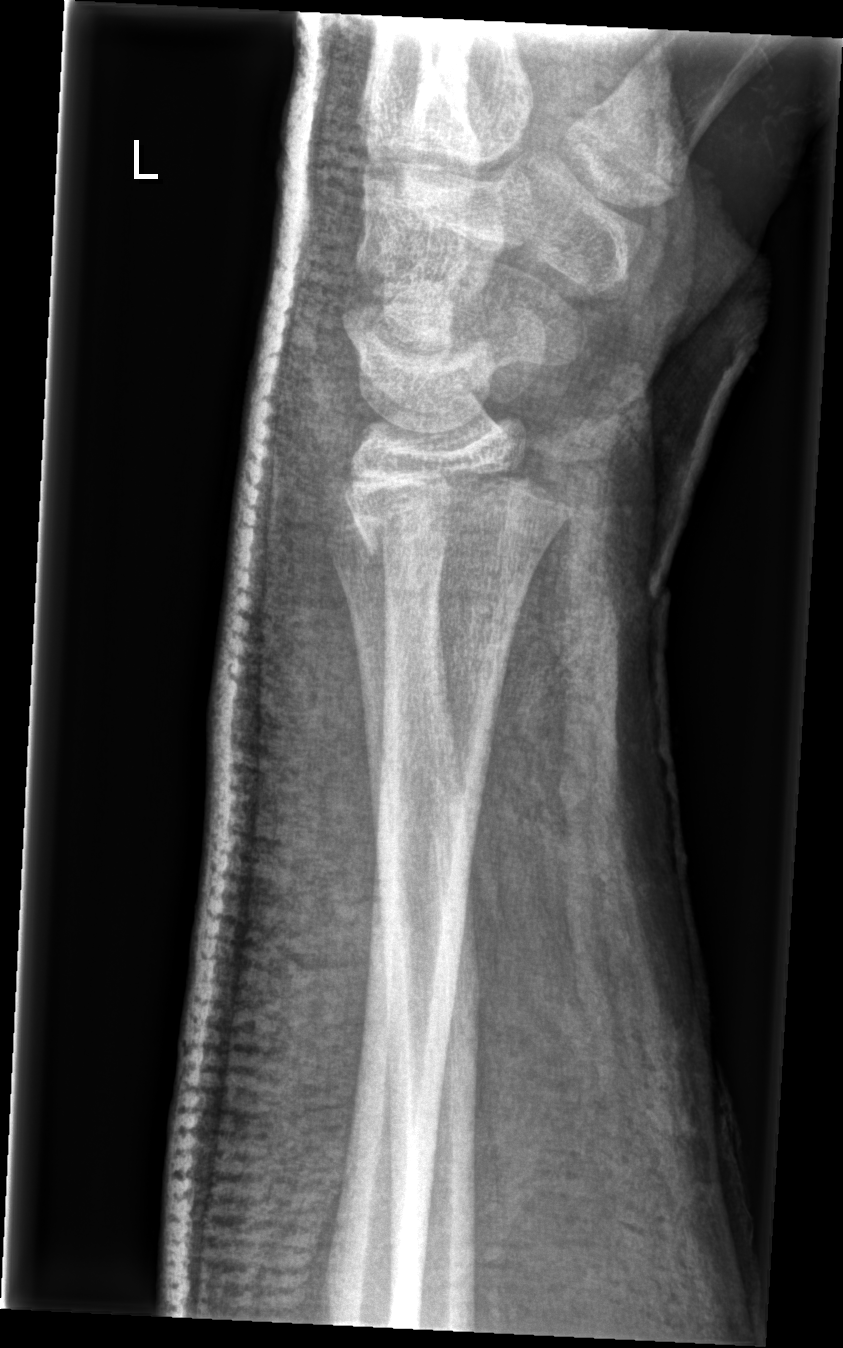
Lateral view · L wrist X-ray · pediatric patient (boy, age 16.5) · follow-up · imaged through cast.
bone fracture = 1 @ bbox(338, 449, 580, 573)